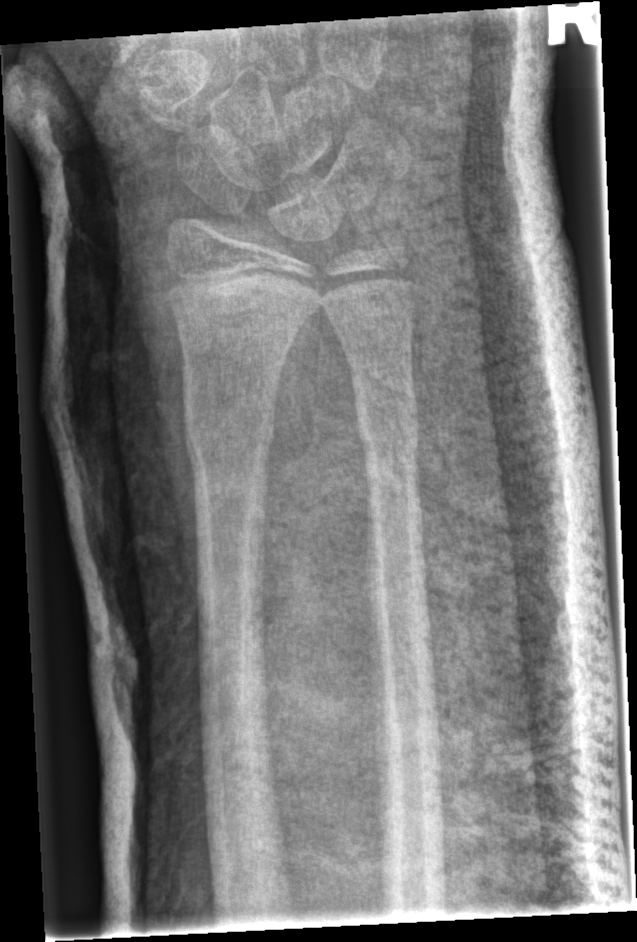

Rt wrist radiograph, AP projection, follow-up study, in cast:
- Bounding boxes in image-pixel xyxy.
- Two fractures at [177, 355, 282, 480] [343, 364, 421, 468].